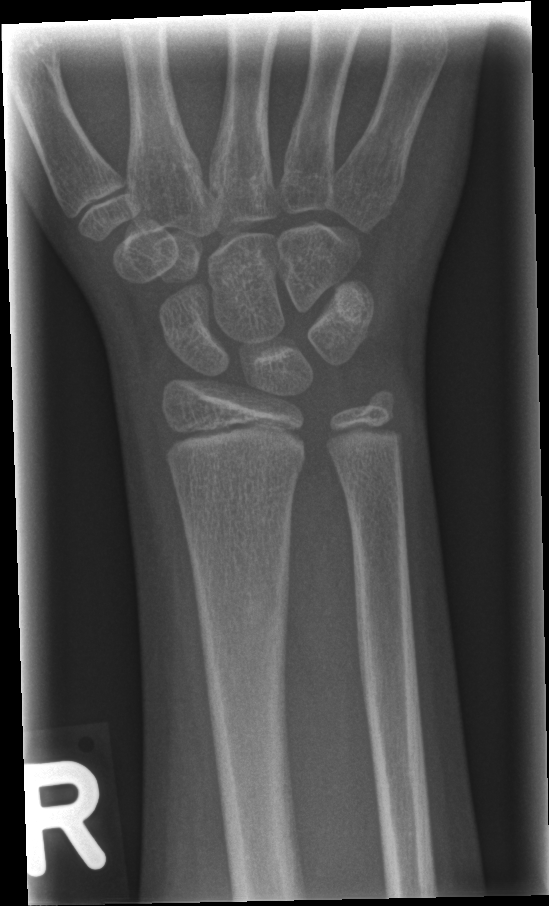

Posteroanterior view · right wrist radiograph · 9.4-year-old female · detector: Siemens · 549x906 —
{"fracture": "none labeled"}